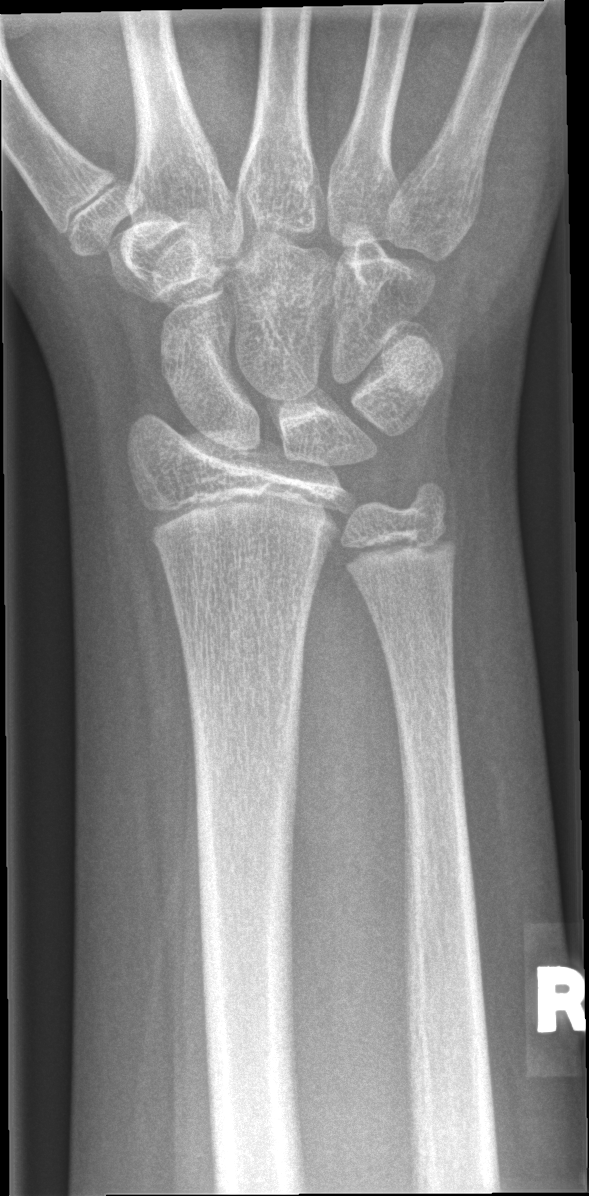

Rt plain radiograph of the wrist · posteroanterior projection.
* No fracture annotation.